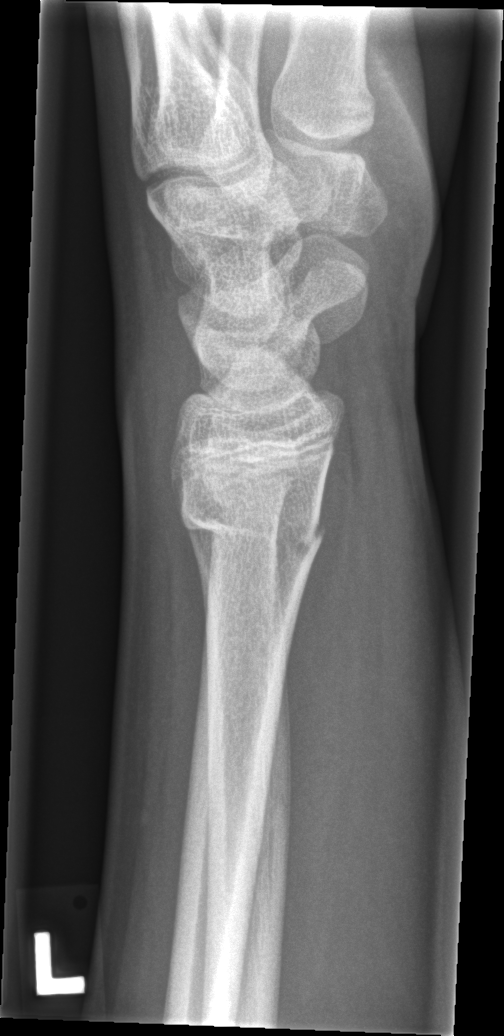 Lateral view, left wrist plain film, 15.5-year-old male, 504 by 1036 pixels:
AO classification = 23r-M/3.1; 23u-E/7
Fx = 177,488,328,558
pronator quadratus fat-pad sign = 283,429,382,911